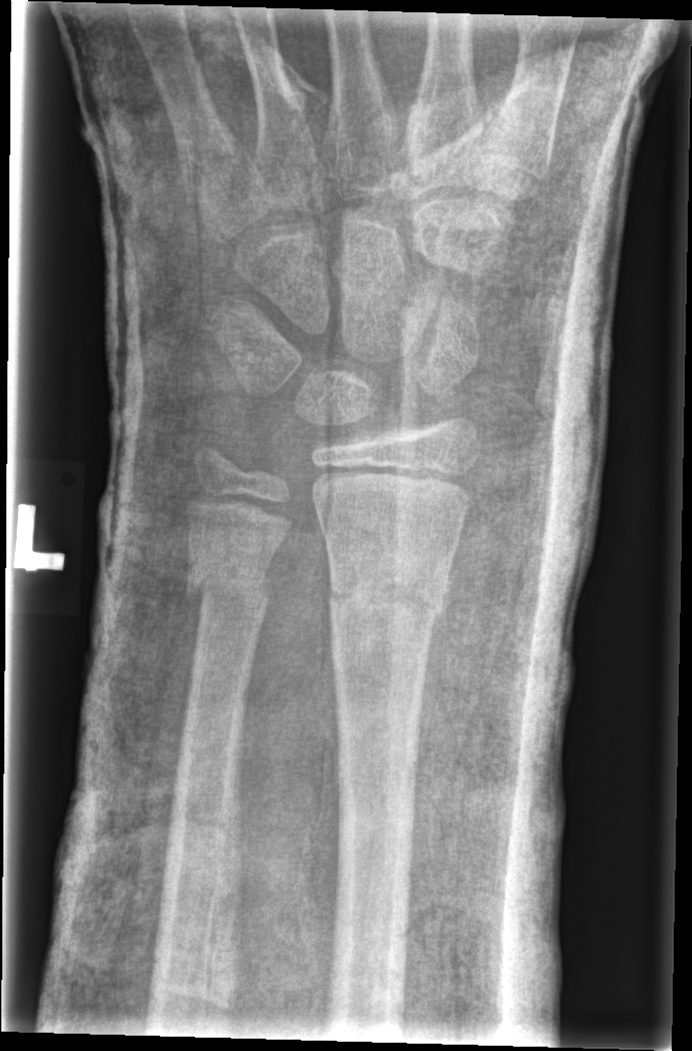
Left wrist XR | posteroanterior projection | in cast
* Bone fracture identified at 323,556,452,626 | 182,556,272,613.
* Fracture classified AO/OTA 23-M/3.1.